Left wrist pediatric wrist radiograph | posteroanterior projection | subsequent exam | imaged through cast
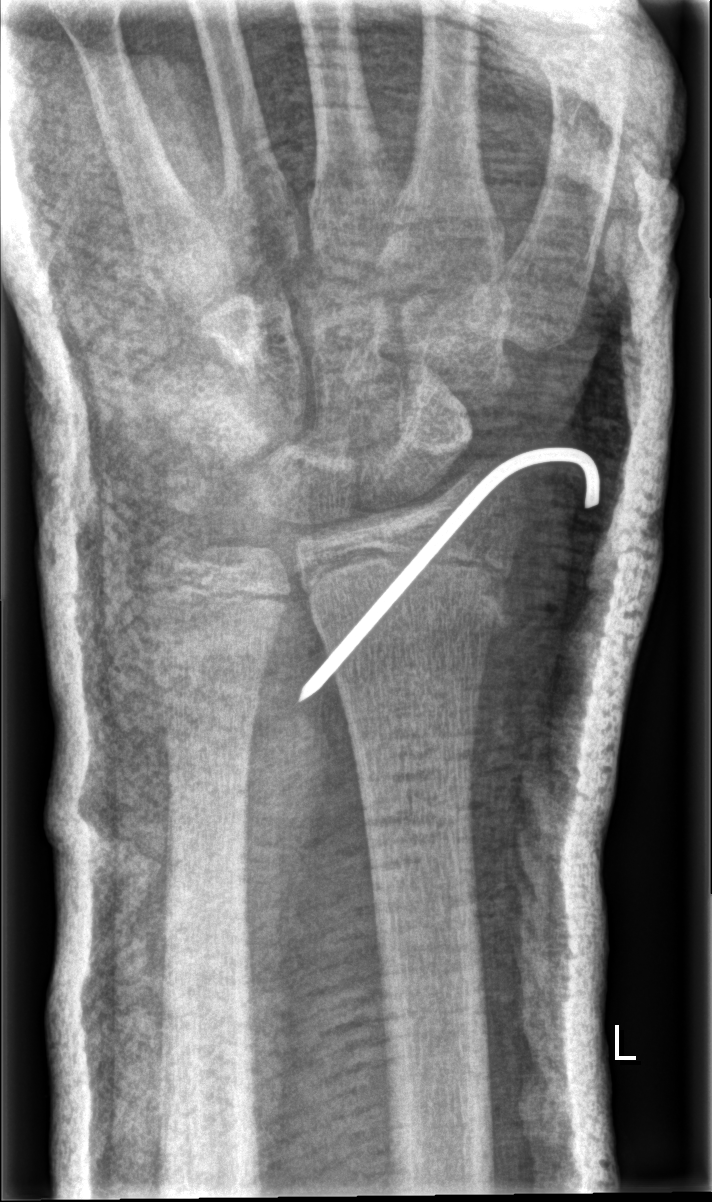 FINDINGS — AO/OTA classification: 23r-E/2.1. One metal at (left=303, top=448, right=600, bottom=700). Fx — (left=298, top=555, right=530, bottom=648).